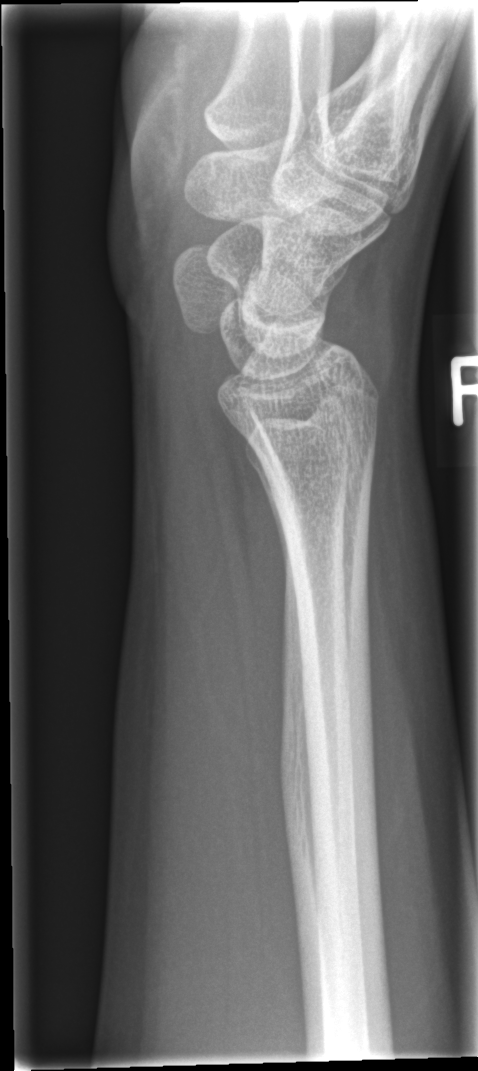 Lat | R wrist radiograph
Fracture = none labeled